Lat projection | Rt wrist plain film | Siemens | image width 62.8 mm —
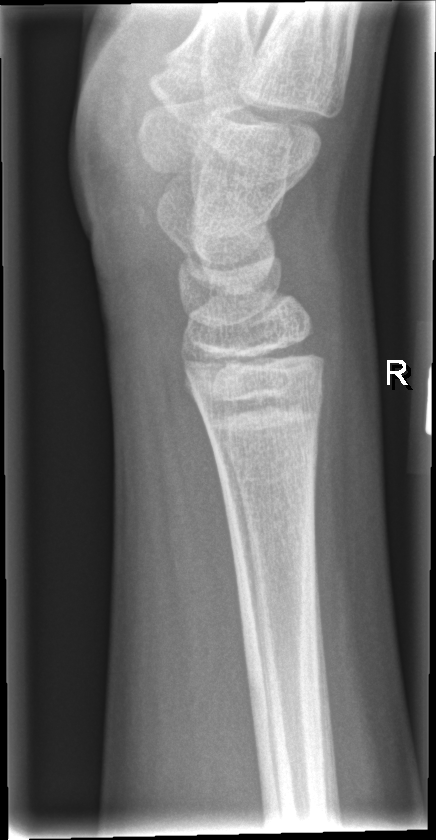 No Fx annotated.